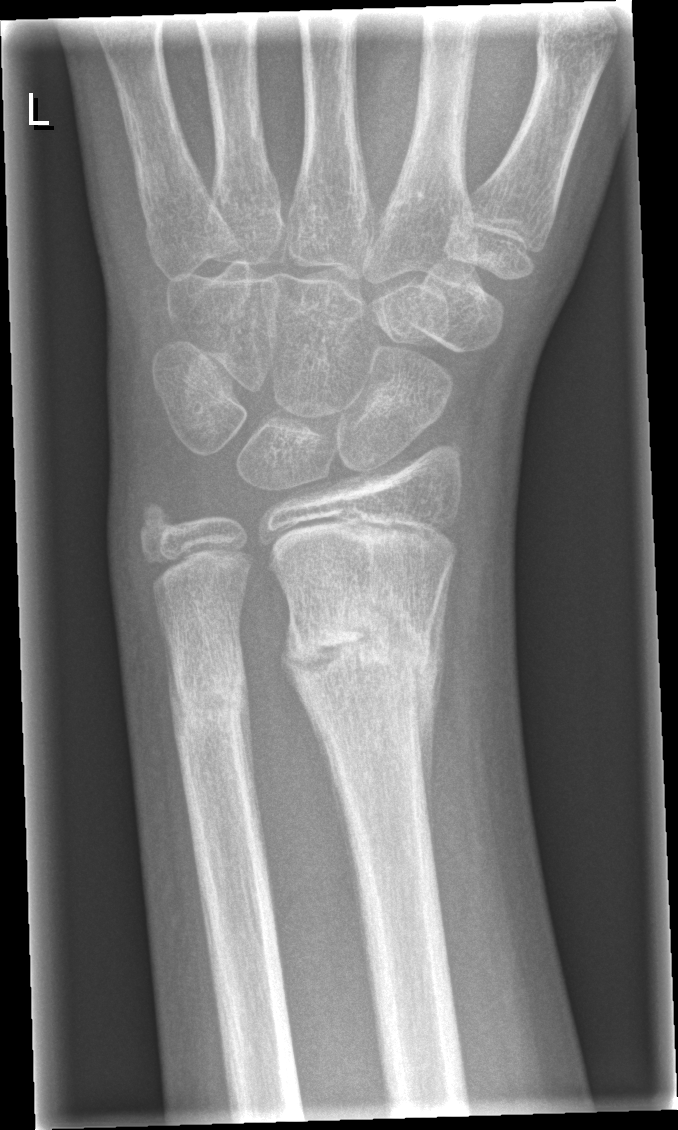

Frontal view | L plain radiograph of the wrist | boy, 12.8 yo
Boxes as x1,y1,x2,y2 (top-left / bottom-right, pixel units). Fracture classified AO/OTA 23-M/3.1; 23u-E/7. Three Fx at 284 600 435 722; 164 652 249 735; 131 490 190 553. Periosteal thickening — 273 573 345 818; 413 556 456 865; 157 614 183 737; 239 644 257 811. Reduced bone mineral density.